R plain radiograph of the wrist; posteroanterior projection; image width 89.0 mm: 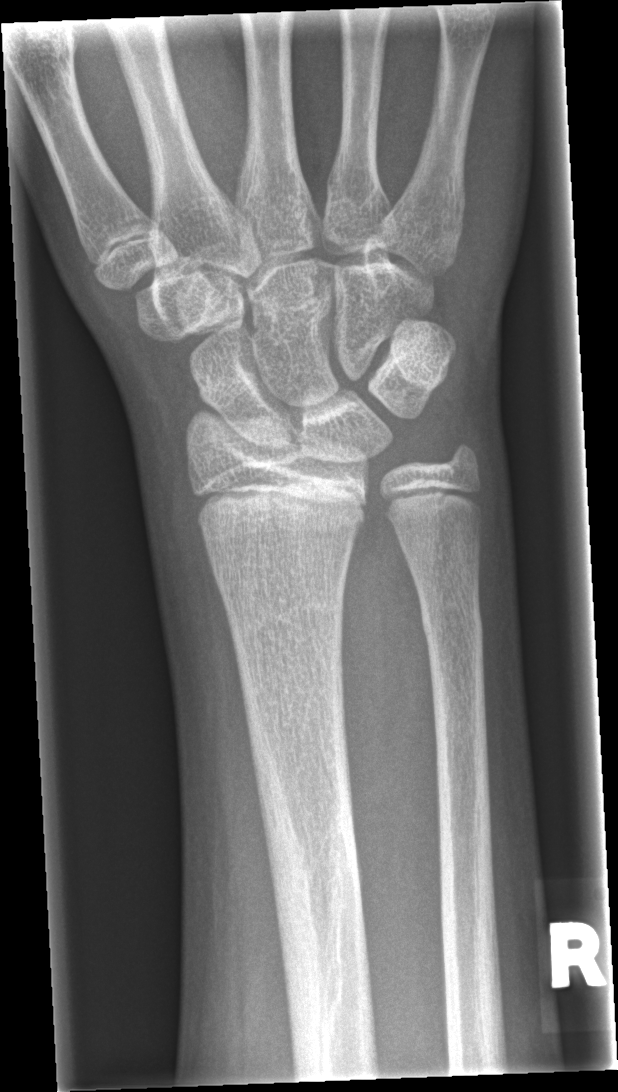

Boxes as x1,y1,x2,y2 (top-left / bottom-right, pixel units).
Fracture identified at 192,487,367,552 | 415,591,485,651.
Fracture classified AO/OTA 23r-E/2.1; 23u-M/2.1.